PA view | left wrist X-ray | age 6.8 y, female | follow-up —

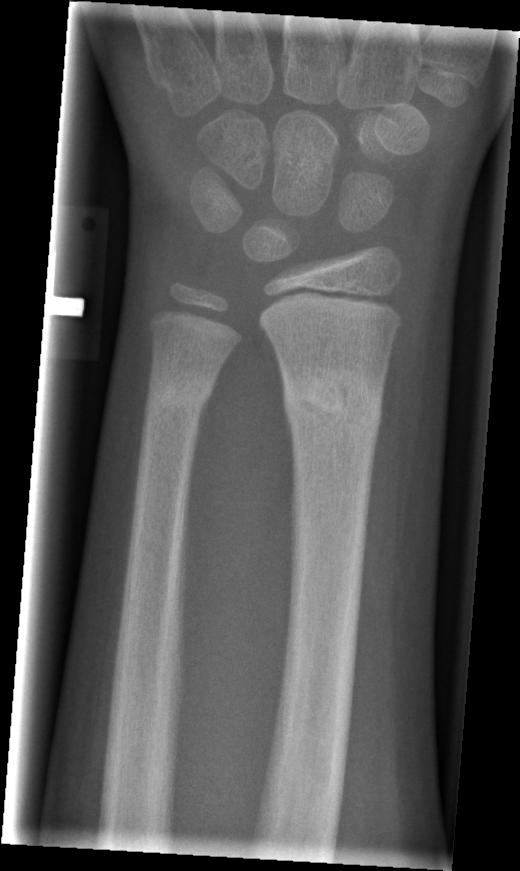

• Fx: [x1=277, y1=370, x2=392, y2=437] [x1=142, y1=378, x2=218, y2=420].
• Decreased bone density (osteopenia).
• Periosteal reaction identified at [x1=197, y1=399, x2=209, y2=434]; [x1=284, y1=413, x2=294, y2=450]; [x1=278, y1=367, x2=284, y2=402].
• Fracture classified AO/OTA 23-M/2.1.